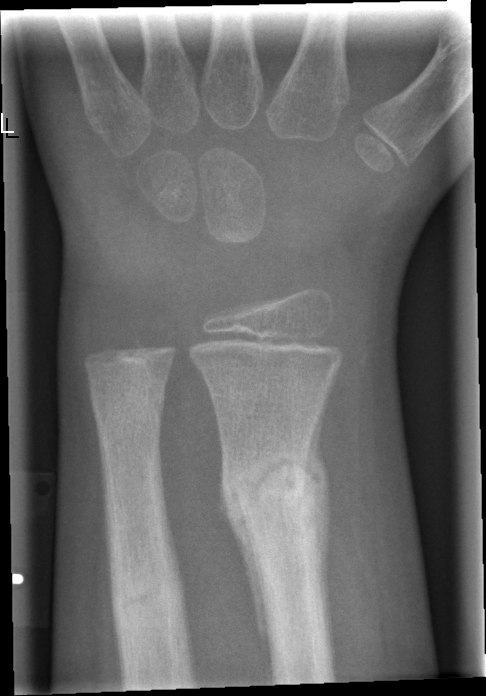
Lt pediatric wrist radiograph · PA/AP · 6.1-year-old male · image size 486x696:
(bounding boxes in image-pixel xyxy)
AO code: 23-M/3.1; 22r-D/4.1
Bone fracture: bbox(220, 433, 327, 542); bbox(106, 553, 192, 655); bbox(90, 386, 169, 430)